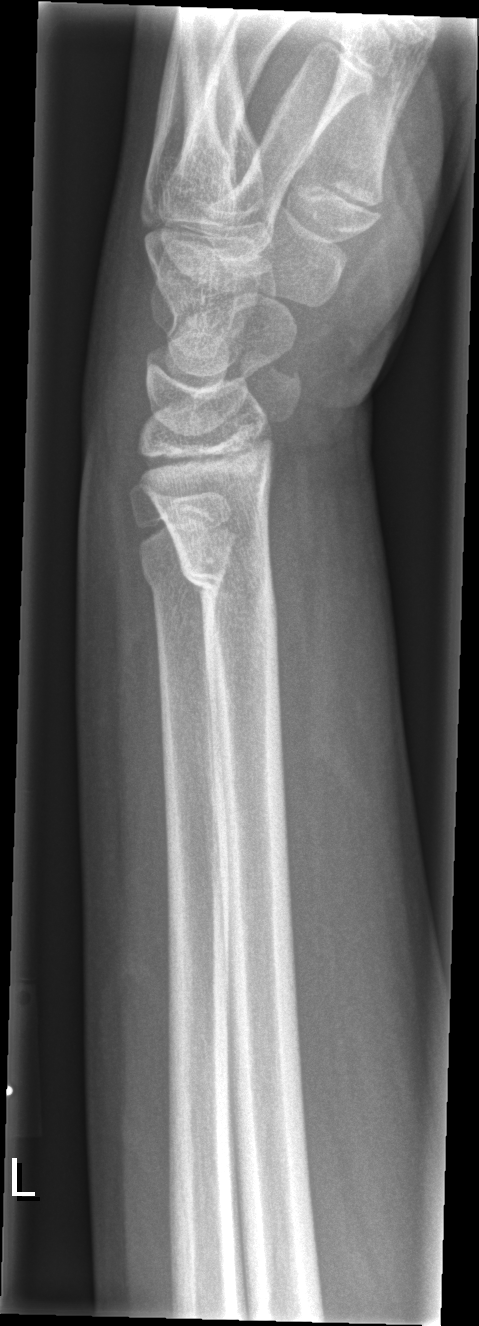

Lat projection; wrist XR; image 69.0 mm wide:
(coordinates are [x1, y1, x2, y2] in image pixels)
Q: Locate any fractures.
A: Two Fx at <172,535>-<284,625> <136,557>-<219,615>